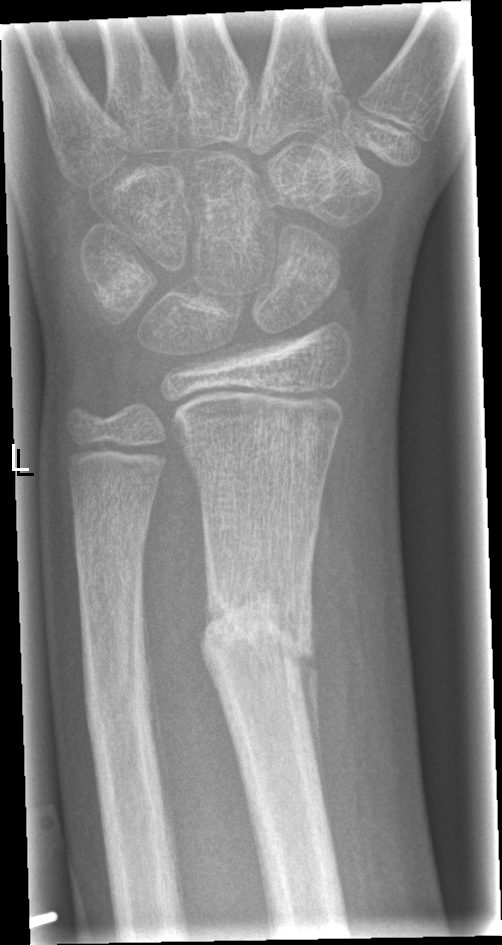

Left wrist radiograph, AP view, 9.8y F, follow-up study
(pixel coordinates, top-left origin, xyxy)
AO code: 22r-D/4.1; 22u-D/2.1; 23u-M/2.1
bone fracture: 3 @ 197 582 321 693; 78 651 161 753; 70 492 156 548
periosteal reaction: 140 582 174 850; 292 640 328 817
osteopenia: present